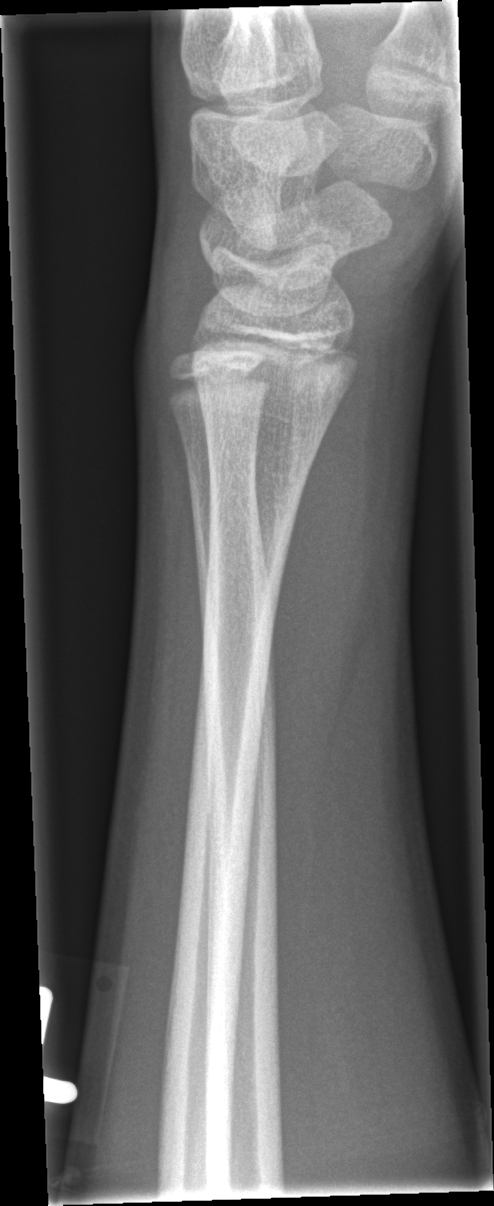

Lateral projection · left wrist X-ray · 13.7y M
  fracture: none labeled